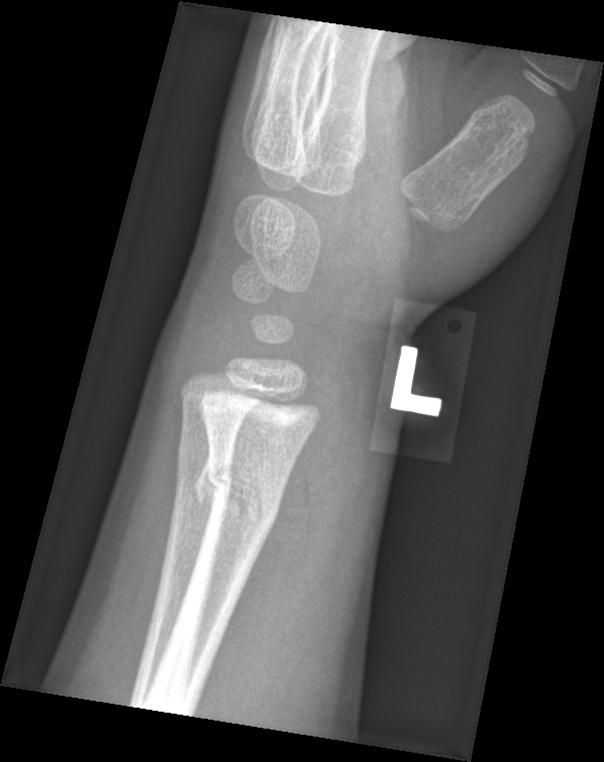
Lat projection; Lt wrist radiograph; index exam; detector: Siemens; 604x762 —
(coordinates are [x1, y1, x2, y2] in image pixels)
Q: Fracture present?
A: Fracture: [191, 458, 283, 531] [173, 431, 238, 496]
Q: AO code?
A: AO code 23-M/2.1